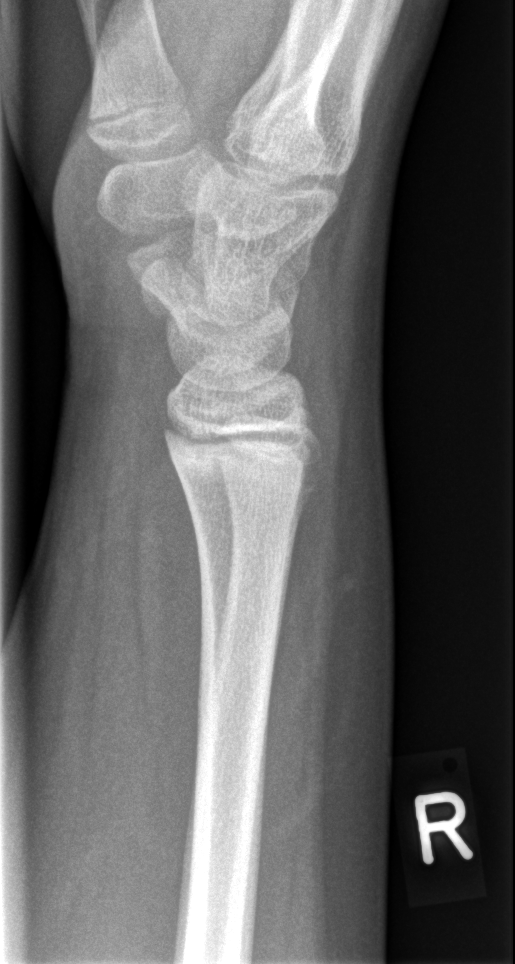
Lateral projection | Rt pediatric wrist radiograph | 13-year-old male | image size 515x964:
Bone fracture: none labeled